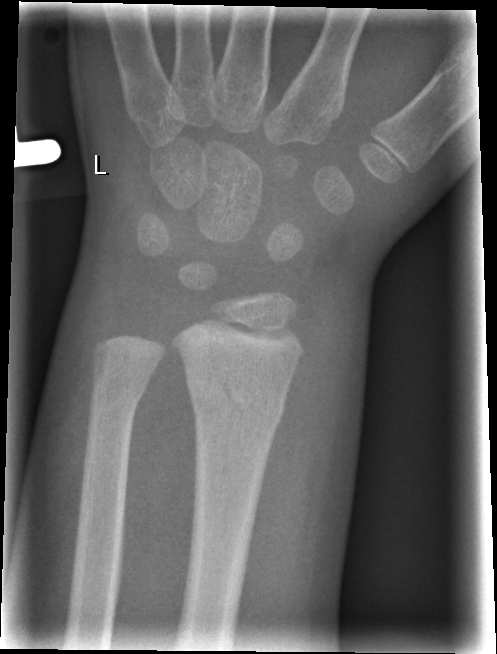

Frontal | L wrist radiograph | age 4.6 y, female | image width 71.6 mm.
* Boxes as x1,y1,x2,y2 (top-left / bottom-right, pixel units).
* Fractures — [x1=182, y1=366, x2=291, y2=433], [x1=84, y1=376, x2=146, y2=431].